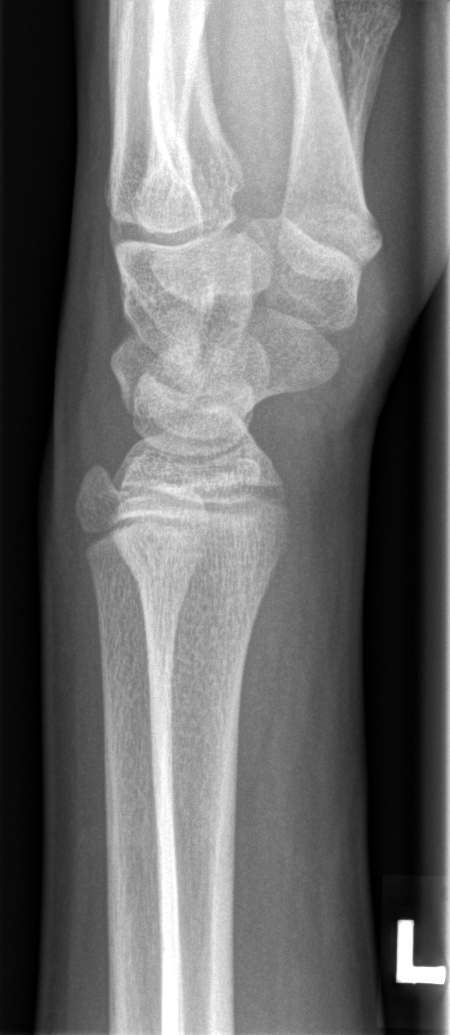

Left wrist X-ray | lateral | index exam —
• AO/OTA classification: 23r-M/2.1.
• Bone fracture identified at 108 531 283 603.